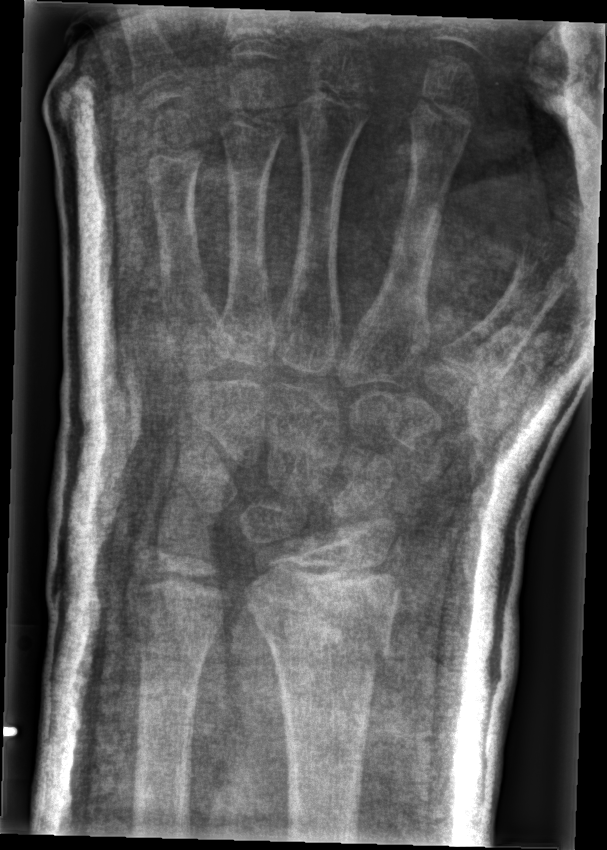

L wrist plain film | AP | 9.7y F | cast present —
Findings: (boxes as x1,y1,x2,y2 (top-left / bottom-right, pixel units)) Fracture identified at [x1=245, y1=570, x2=407, y2=669].